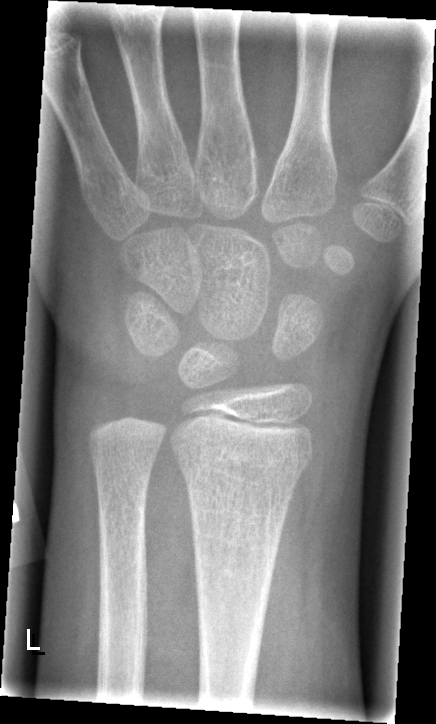
Left wrist XR · female, 8 yo
Bounding boxes in image-pixel xyxy. Fx — (169, 437, 315, 492). Fracture classified AO/OTA 23r-M/2.1.